Rt plain radiograph of the wrist; posteroanterior view; age 8.8 y, boy —

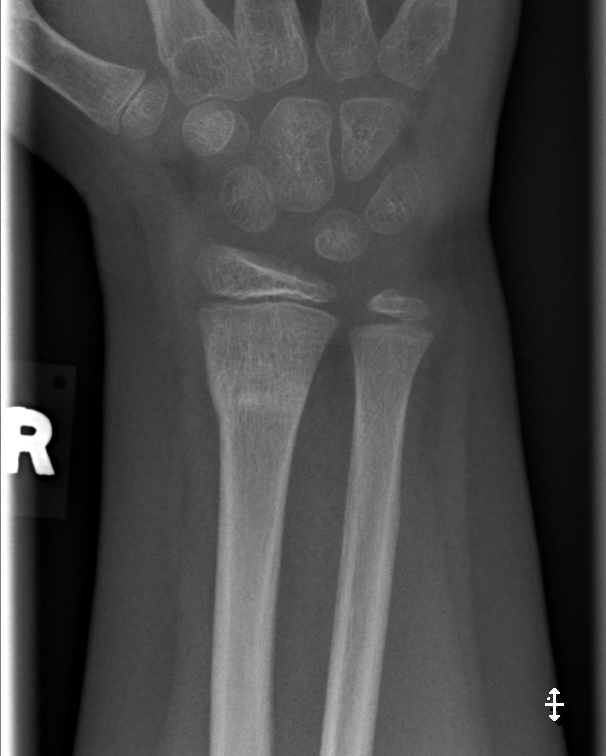

(bounding boxes in image-pixel xyxy)
Osteopenia: present
AO classification: 23r-M/2.1
Fracture: [x1=204, y1=358, x2=314, y2=429]